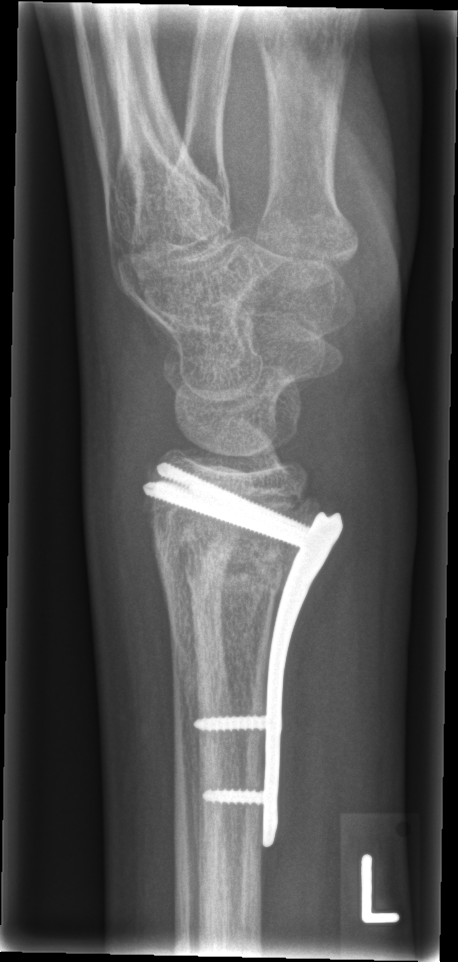 Lat projection; Lt pediatric wrist radiograph; 14.8-year-old male; image size 458x962.
(boxes as x1,y1,x2,y2 (top-left / bottom-right, pixel units))
Fx: 1 @ (150, 507, 290, 599)
osteopenia: present
metallic implant: (151, 465, 343, 848)